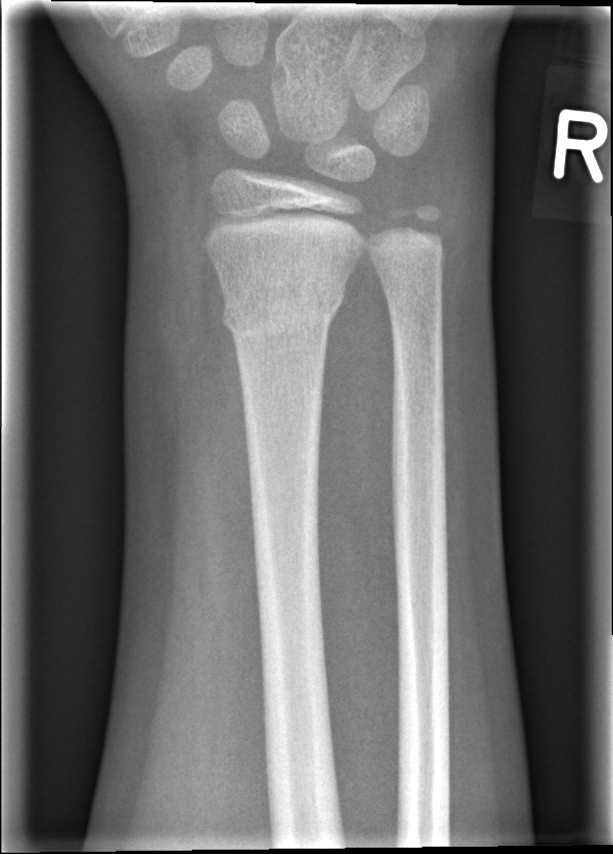

R wrist radiograph, frontal, presentation radiograph, 613 by 854 pixels.
AO/OTA = 23r-M/2.1
Bone fracture = 1 @ 218,279,349,346